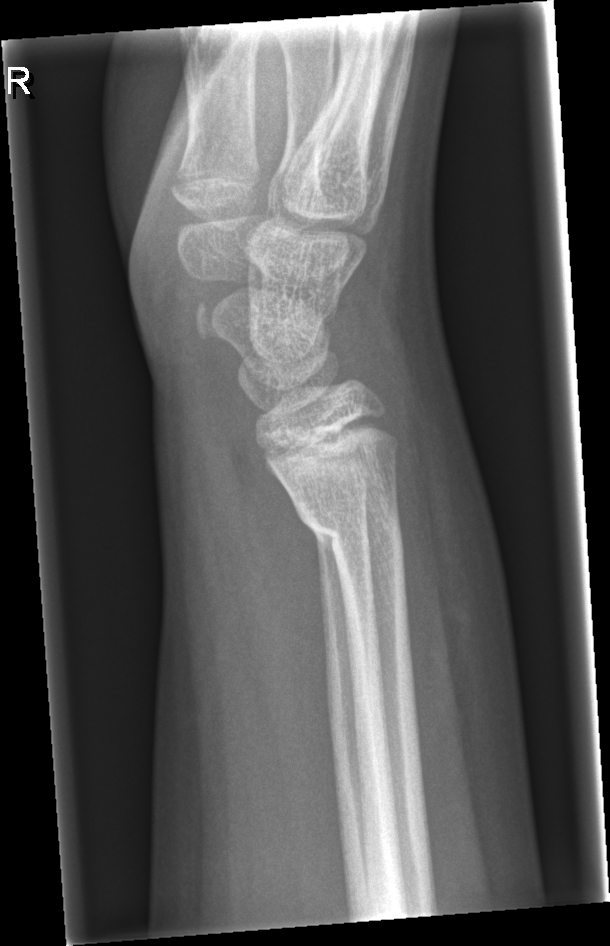 Lat projection; R plain radiograph of the wrist:
FINDINGS: (boxes as x1,y1,x2,y2 (top-left / bottom-right, pixel units)) Positive pronator fat-pad sign: bbox(233, 413, 332, 735). AO code 23-M/2.1. Fracture: bbox(294, 490, 407, 567).